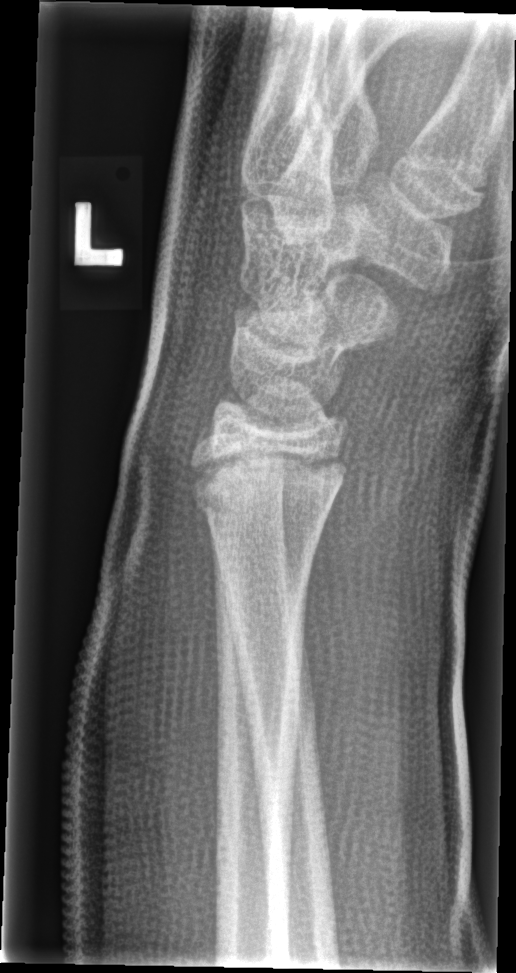 Lateral view; left wrist plain radiograph of the wrist; age 12.3 y, female; in cast; image 74.3 mm wide:
Bounding boxes in image-pixel xyxy. One Fx at bbox(184, 443, 351, 524). Fracture classified AO/OTA 23r-E/2.1; 23u-E/7.